Posteroanterior view, R wrist X-ray, initial study: 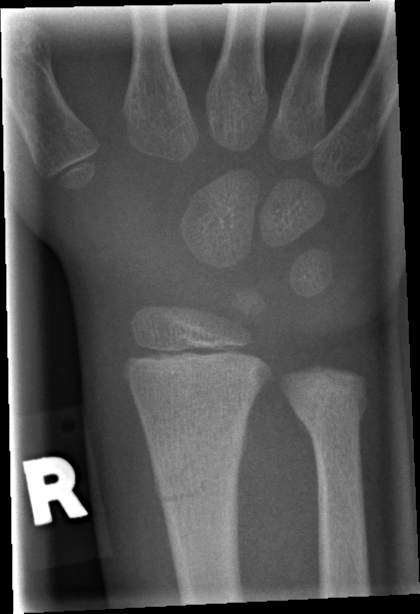
Boxes as x1,y1,x2,y2 (top-left / bottom-right, pixel units).
AO/OTA classification: 23r-M/3.1; 23u-M/2.1.
Fractures — <147,423>-<246,507>, <289,386>-<369,433>.